L plain radiograph of the wrist · lat projection · 8.4y F · follow-up study · 61.1 mm image width.
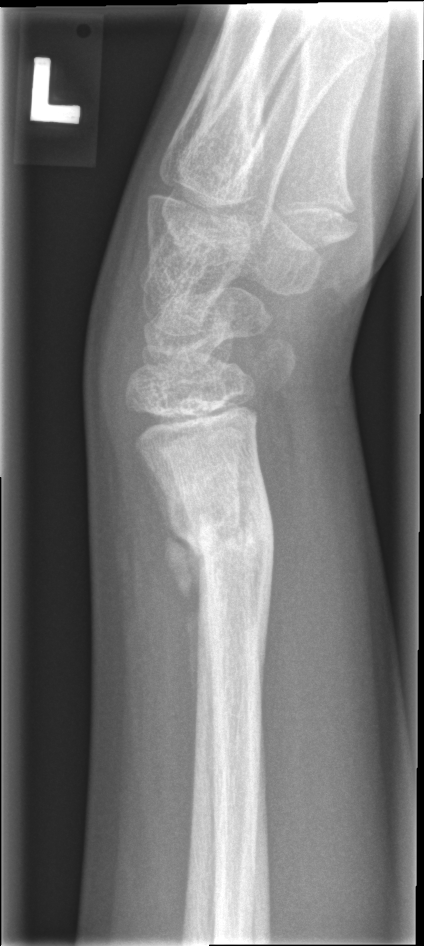

  osteopenia: present
  periostealreaction: (140, 458, 201, 711)
  fracture: (163, 480, 279, 604)